Posteroanterior view; Lt wrist radiograph; 9.7y F; detector: Siemens.
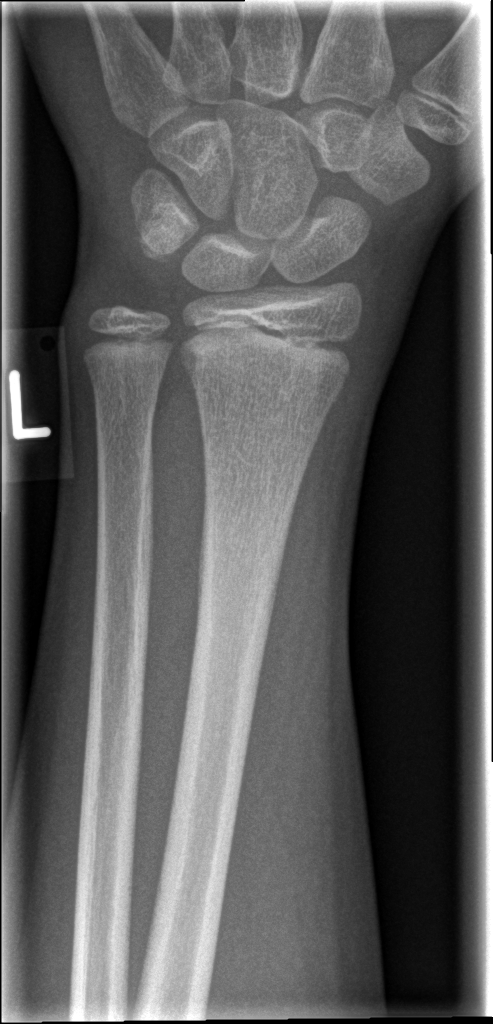

No fracture annotation.